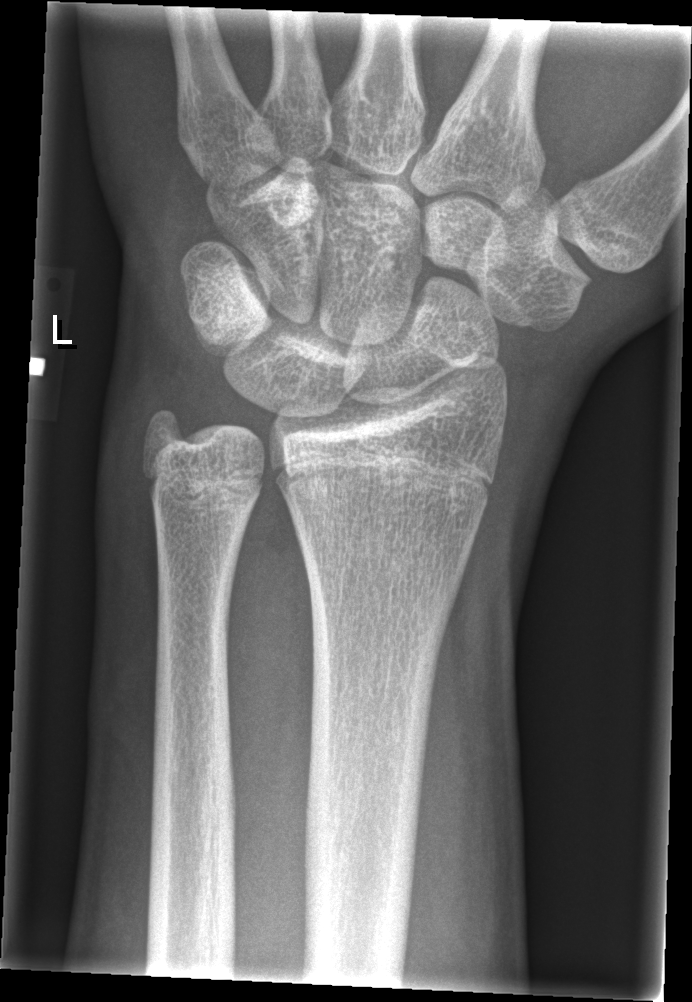

PA/AP | Lt plain radiograph of the wrist | pediatric patient (boy, age 15.5) | presentation radiograph | image width 99.6 mm
FINDINGS — No fracture annotation.